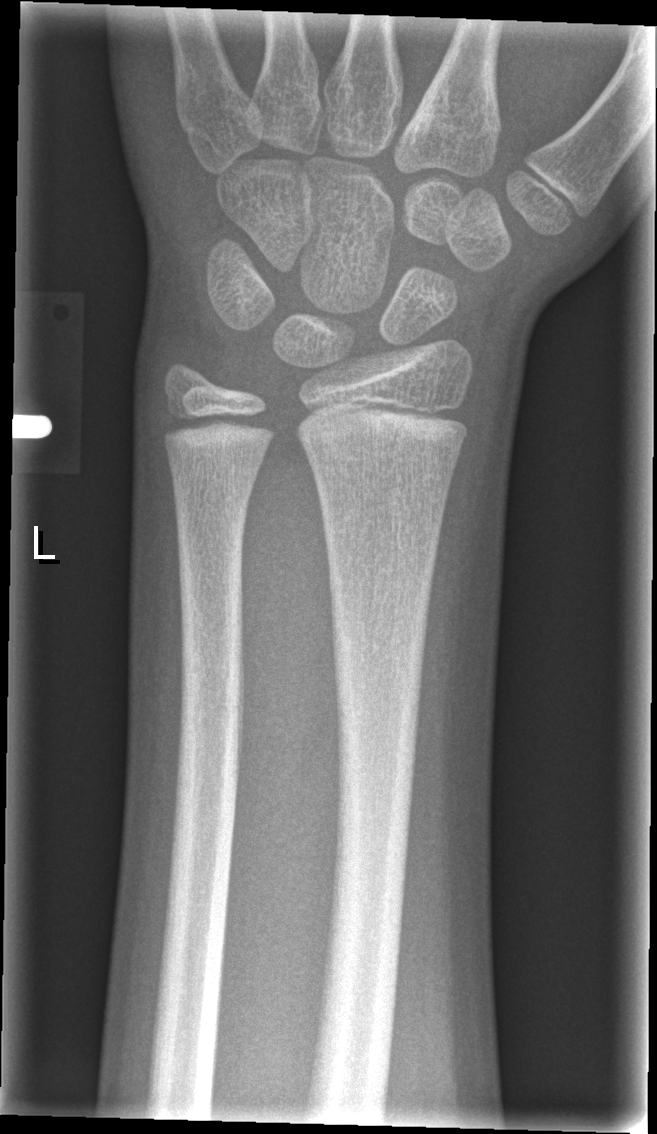

Left wrist X-ray · PA/AP view · age 10.8 y, boy · presentation radiograph · detector: Siemens · image width 94.6 mm · image size 657x1134
• Fx: none.